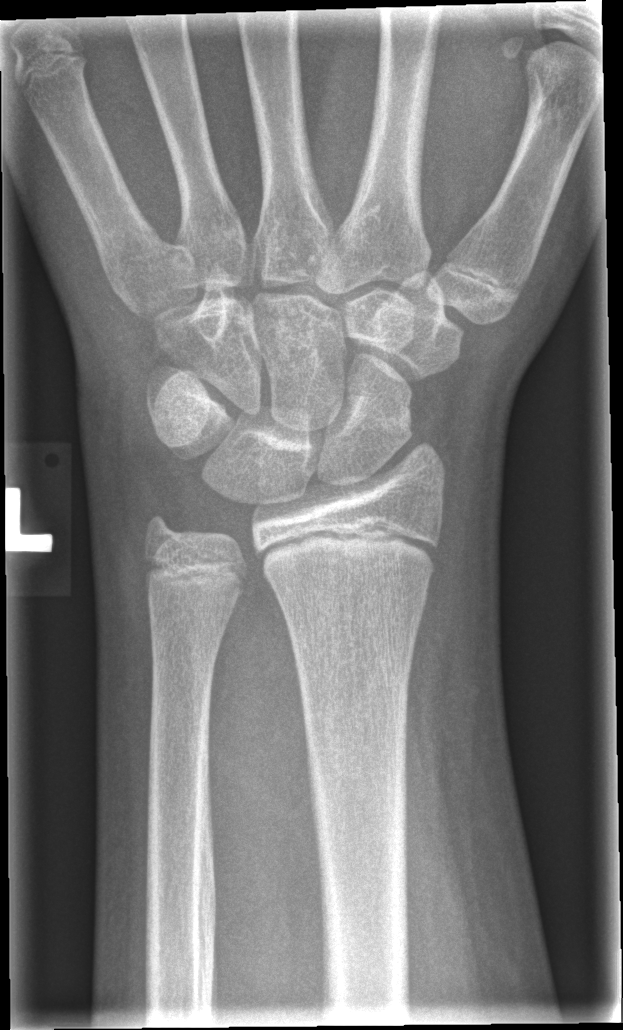

AP projection; Lt wrist radiograph; index exam
Coordinates are [x1, y1, x2, y2] in image pixels. AO/OTA classification: 72B(b). Fracture — (left=339, top=378, right=421, bottom=422).